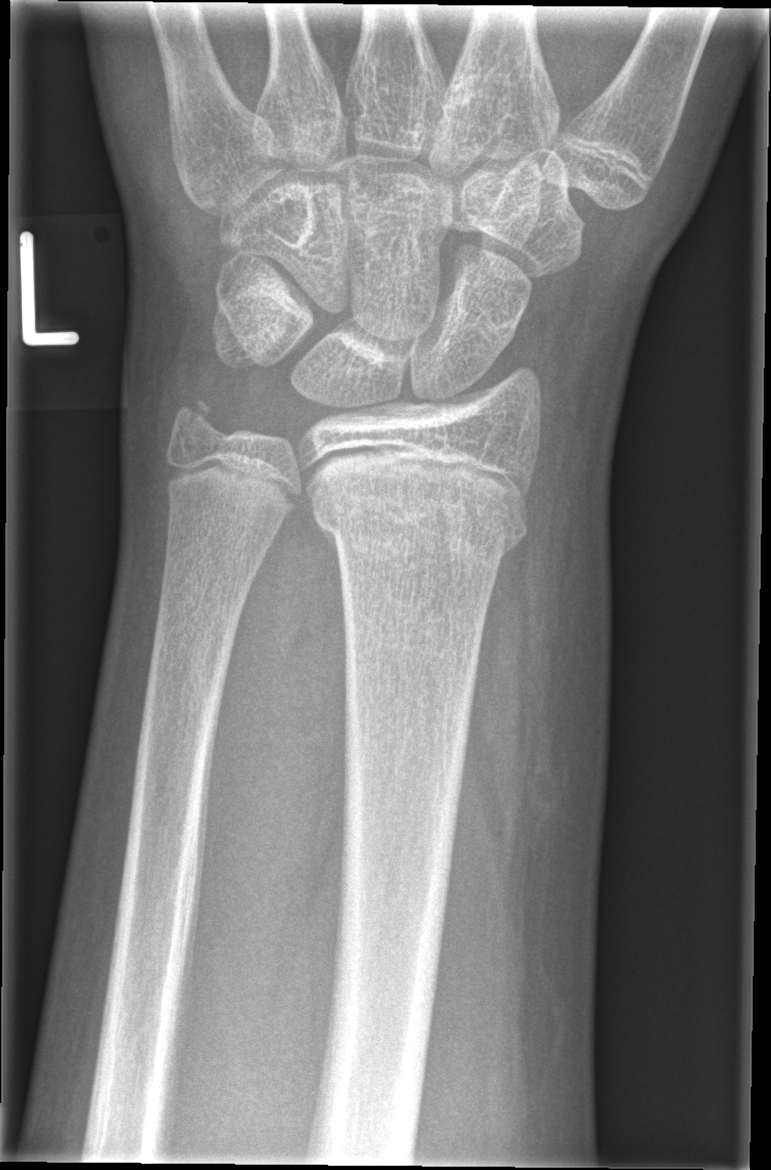
Left pediatric wrist radiograph · posteroanterior view · pediatric patient (male, age 13.6).
Fracture classified AO/OTA 23r-M/3.1; 23u-E/7. Fracture identified at [x1=312, y1=495, x2=530, y2=563], [x1=165, y1=389, x2=230, y2=453].